R wrist radiograph; lateral projection; 10.3y F. 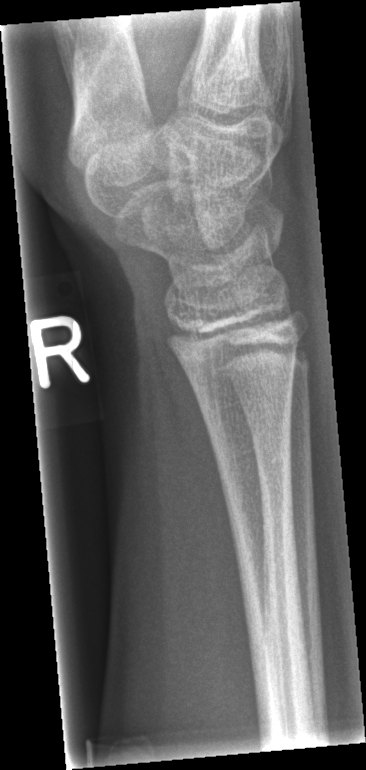

No Fx annotated.